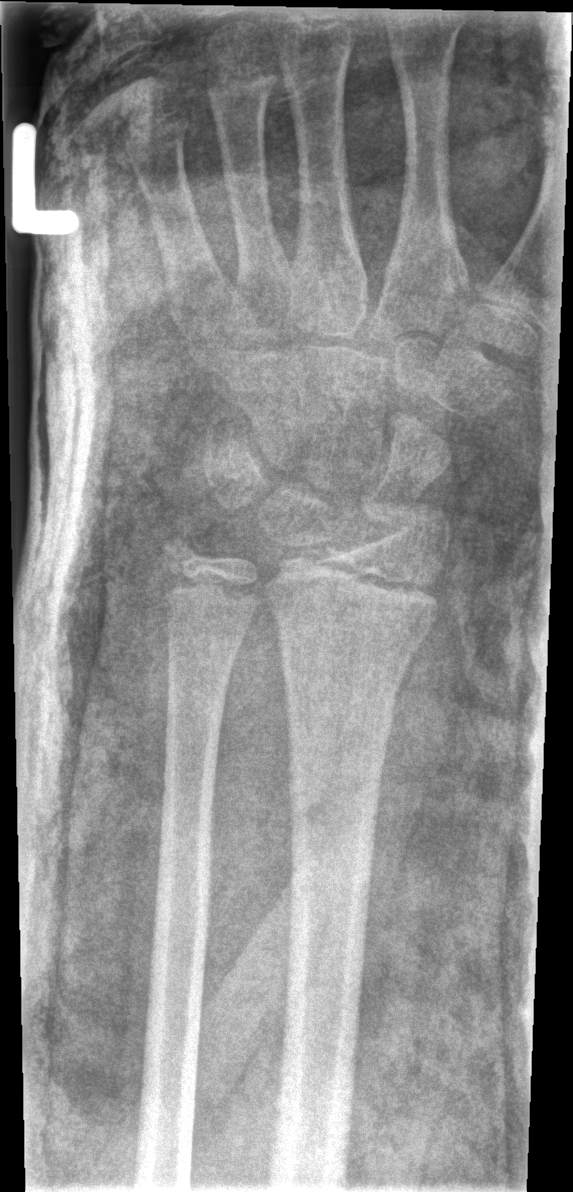

Posteroanterior projection; L plain radiograph of the wrist; age 11.3 y, boy; follow-up; in cast; acquired on Siemens:
Findings: Fracture classified AO/OTA 23r-M/3.1. Fx present but not clearly seen in this view.